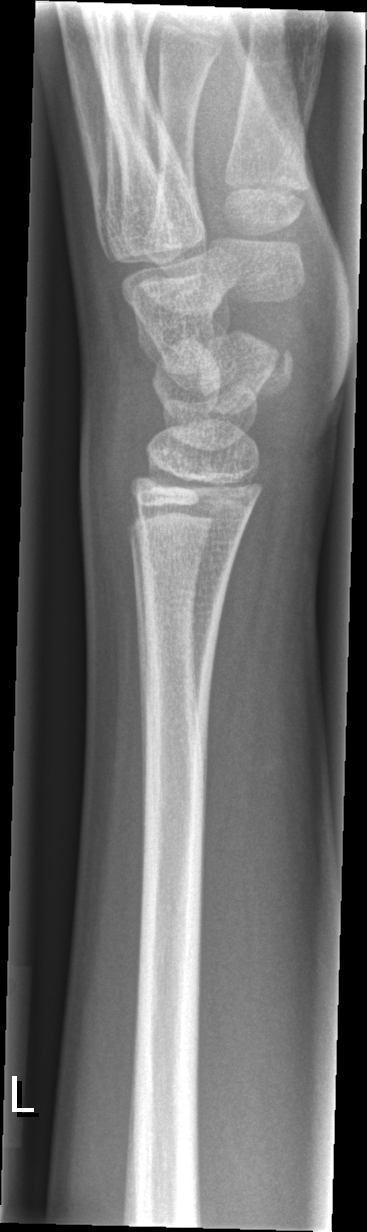

Lateral view | Lt plain radiograph of the wrist | age 10.7 y, male | initial study | Siemens —
Findings: No fracture annotation.